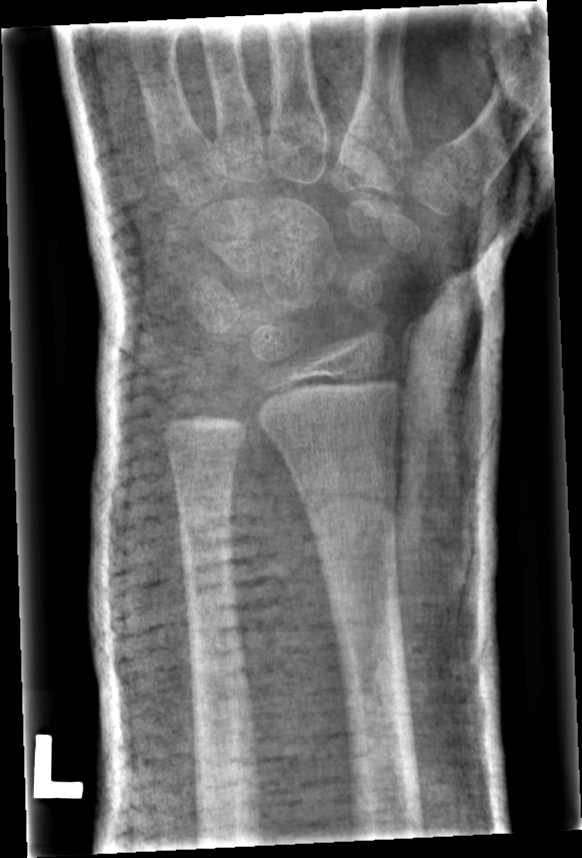
PA/AP projection | L wrist XR.
Bone fracture: (295, 475, 401, 547)
AO code: 23r-M/3.1